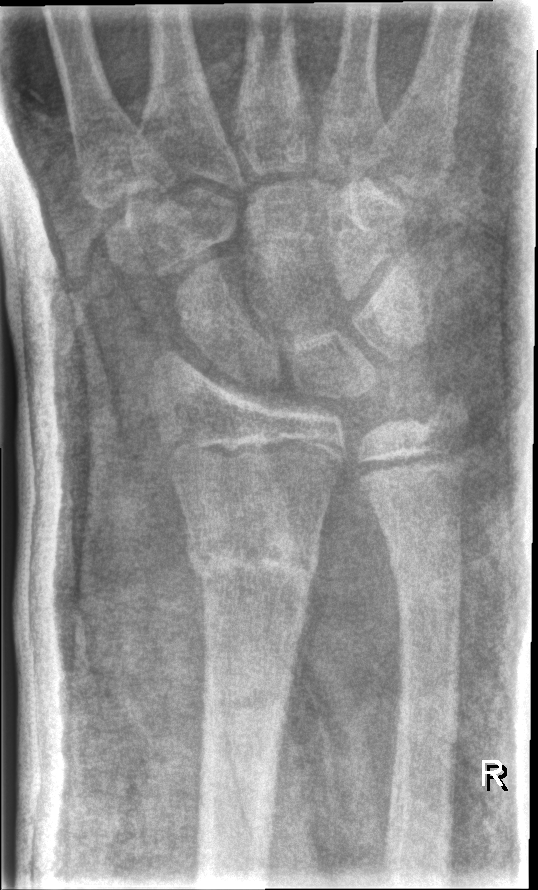 PA/AP | right wrist X-ray | pediatric patient (female, age 12.1) | follow-up study | imaged through cast
FINDINGS — (pixel coordinates, top-left origin, xyxy) AO code 23r-M/3.1; 23u-M/2.1. Fracture identified at 183,527,323,608
  385,536,466,595.